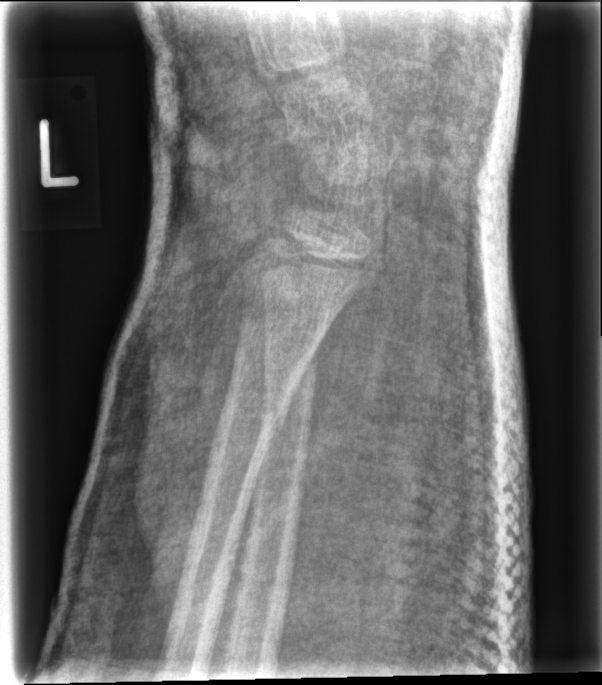

Lat view | L plain radiograph of the wrist | age 8.3 y, girl.
(coordinates are [x1, y1, x2, y2] in image pixels)
bone fracture: (217, 363, 297, 450)